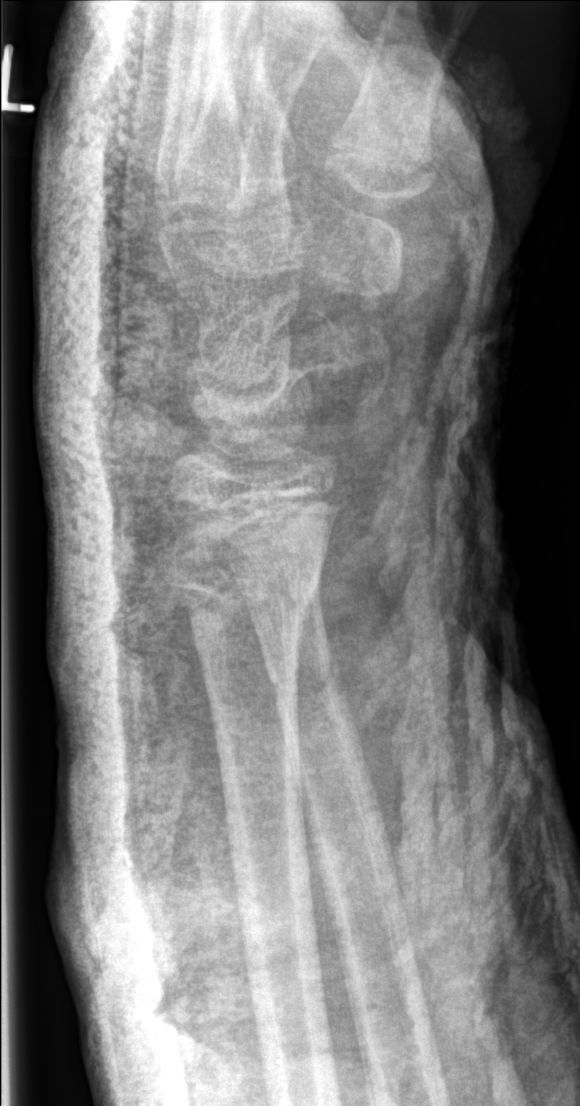

Left wrist plain radiograph of the wrist, lateral view, in cast.
Q: AO code?
A: AO/OTA classification: 23r-M/3.1; 23u-M/2.1; 23u-E/7
Q: Any fracture seen?
A: Bone fractures — 158 522 324 620; 263 648 347 706